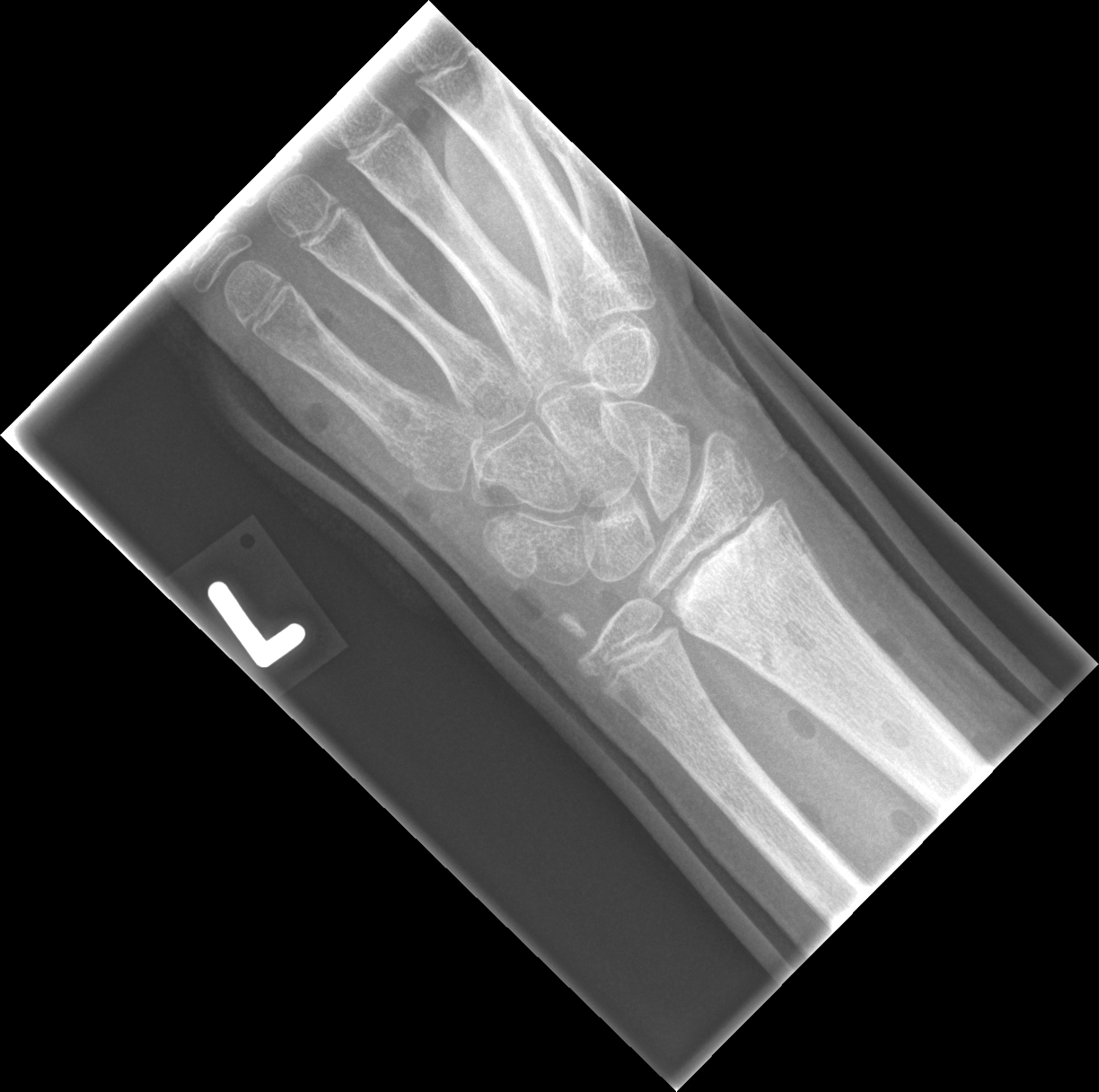
PA/AP projection · Lt wrist X-ray · 11.9y M · subsequent exam · Siemens —
Pixel coordinates, top-left origin, xyxy.
Fracture classified AO/OTA 23r-E/2.1; 23u-E/7.
Fracture identified at 655,485,811,630
  551,608,605,668.
Osteopenic.